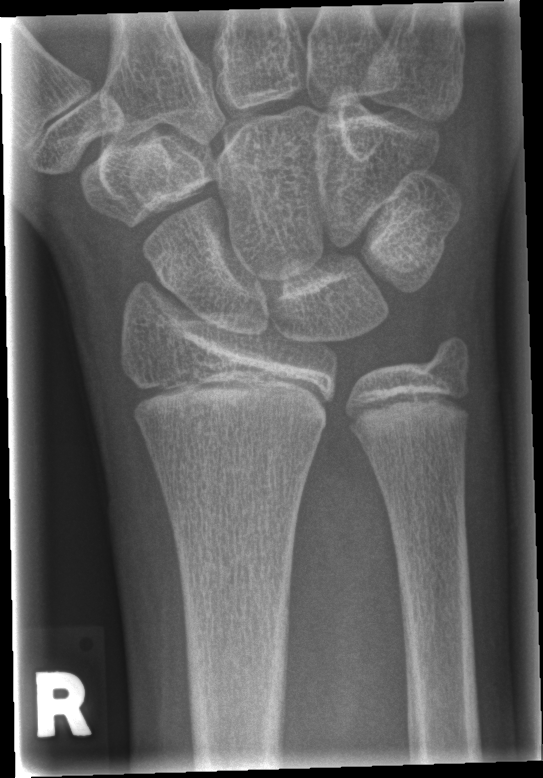

AP projection · right wrist plain radiograph of the wrist · male, 14 yo · 543 x 778 px
Fx = none labeled